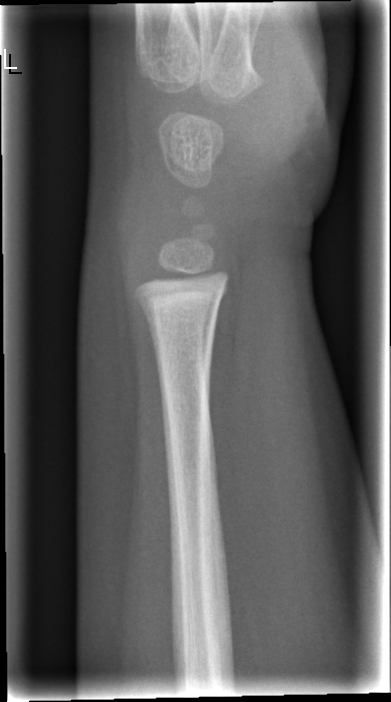 L wrist plain film | lateral projection | pediatric patient (boy, age 2.8) —
Findings: Fx: none.